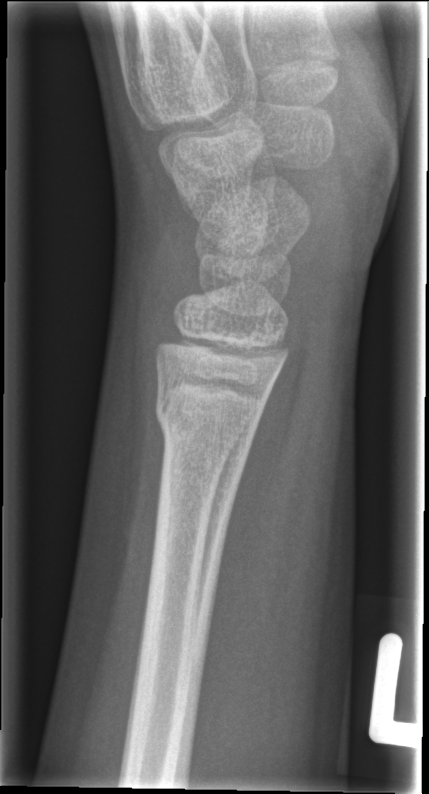 Lateral projection · Lt wrist XR · 429 x 794 px
Fracture identified at [152, 380, 262, 455].
AO code 23r-M/2.1.